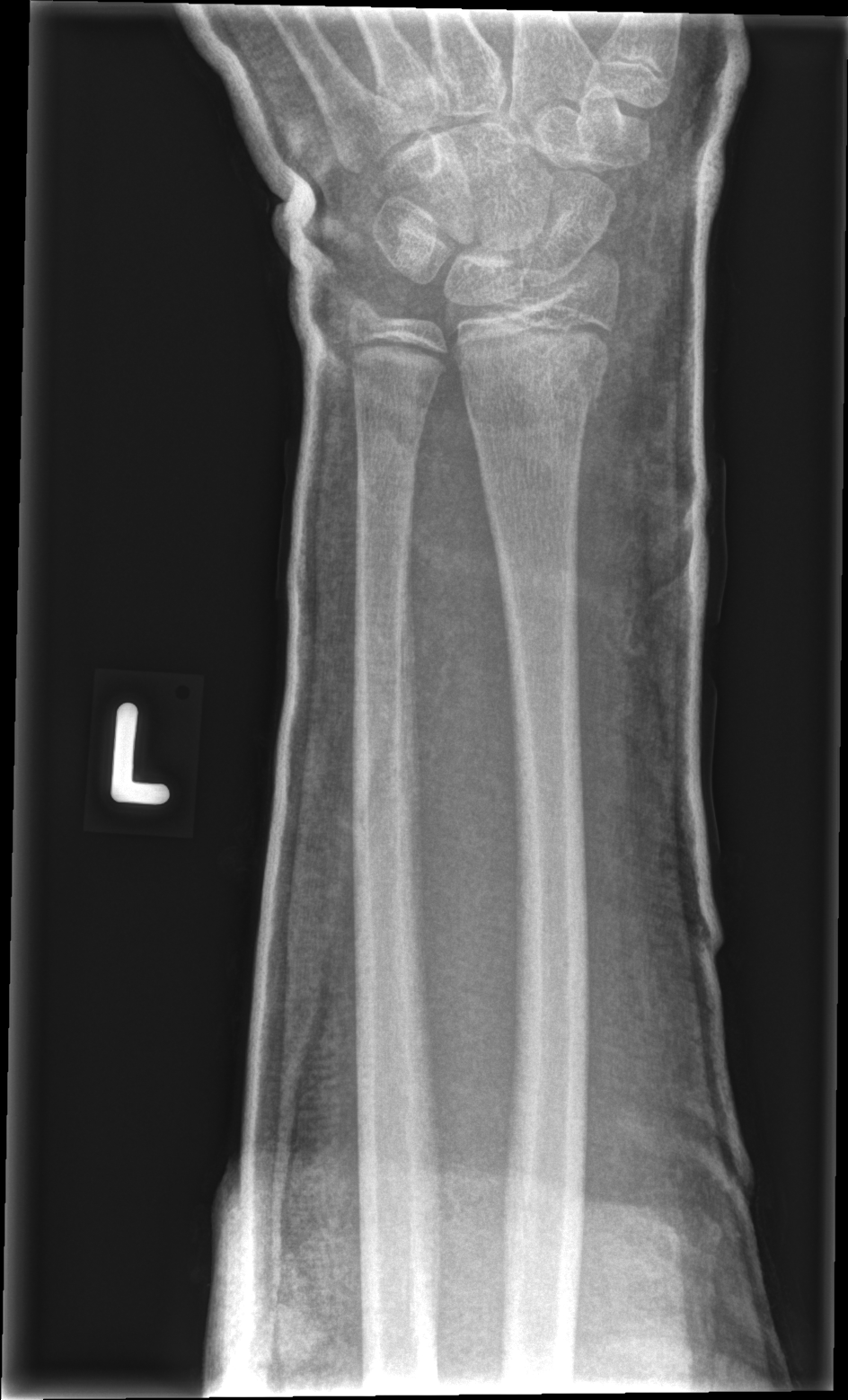

Frontal | L plain radiograph of the wrist | 12y F
{"_coords": "bounding boxes in image-pixel xyxy", "fracture": "1 @ [455, 338, 614, 424]"}